Lat projection; Lt wrist X-ray —

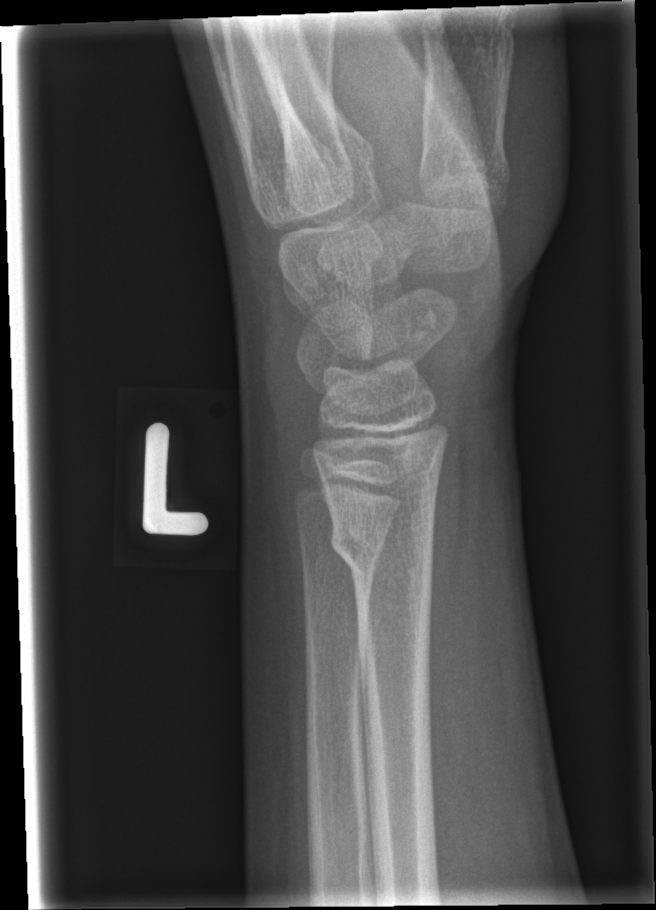 AO code 23r-M/2.1. Fracture — [x1=324, y1=502, x2=440, y2=589].